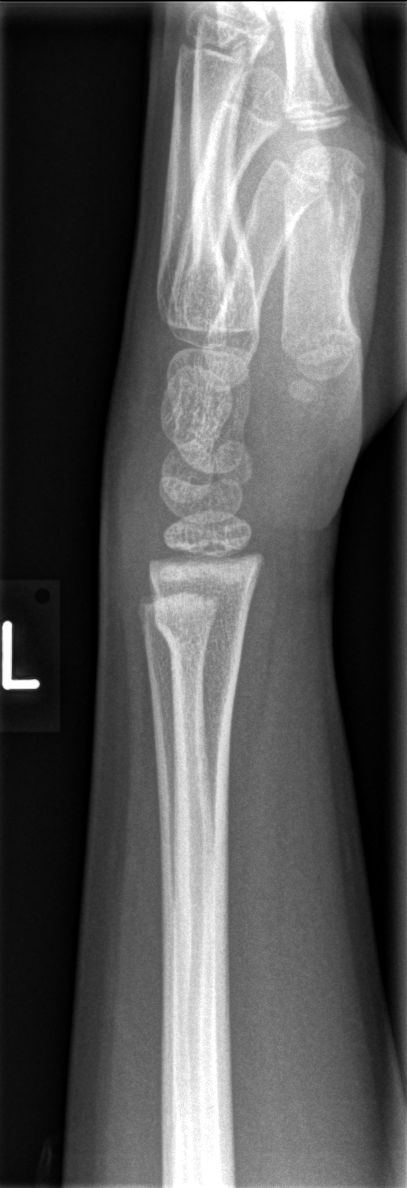
Lateral; L wrist radiograph; pediatric patient (boy, age 7.4); index exam —
Bone fracture = [150, 598, 252, 662]
AO/OTA = 23r-M/2.1